Lat projection, Lt pediatric wrist radiograph, age 13.1 y, male, image size 356x819 — 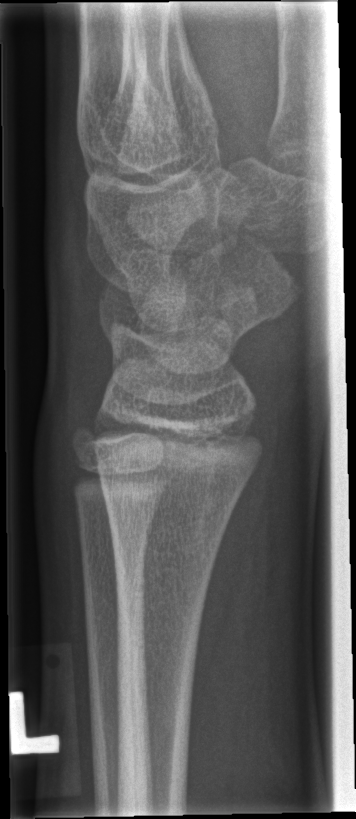
Fracture: none labeled.